Rt wrist radiograph | PA/AP

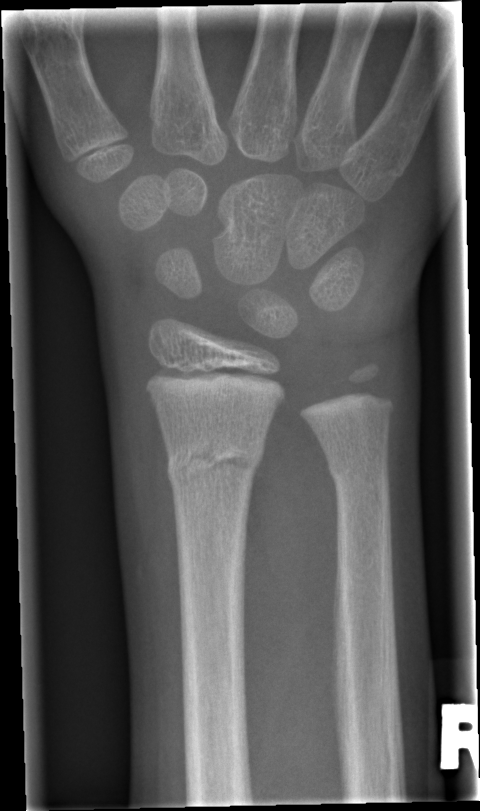
FINDINGS: Two bone fractures at bbox(162, 435, 267, 495); bbox(323, 450, 394, 506).